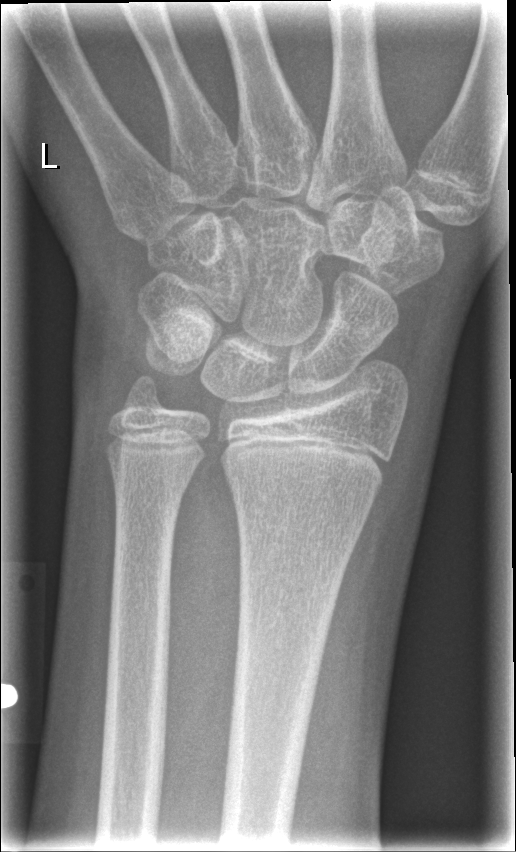

L wrist X-ray · AP projection · pediatric patient (girl, age 12.6):
FINDINGS — Fx: none.